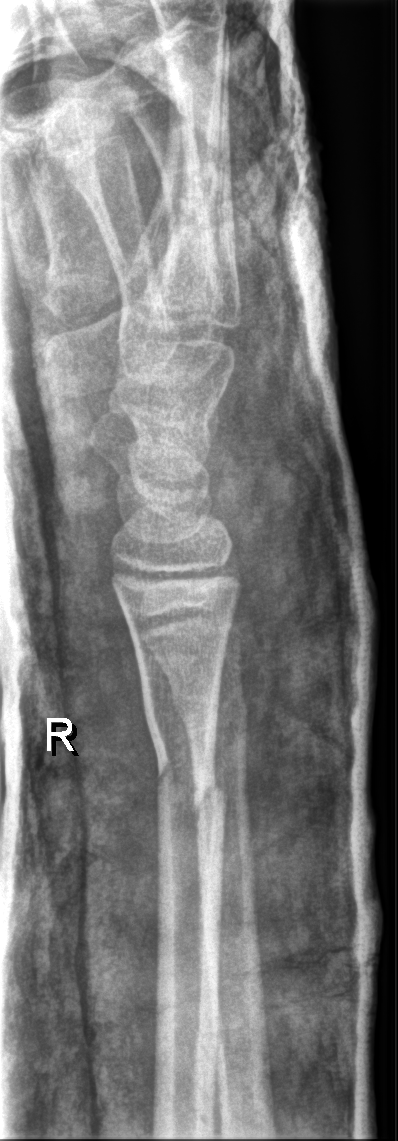

Lat view, R wrist X-ray, 10.9-year-old male, follow-up study, cast in situ, 398 by 1141 pixels
AO code: 23r-M/3.1; 23u-M/2.1
fracture: (left=141, top=723, right=231, bottom=827), (left=167, top=676, right=251, bottom=745)